PA view | right pediatric wrist radiograph | 706x1215 —
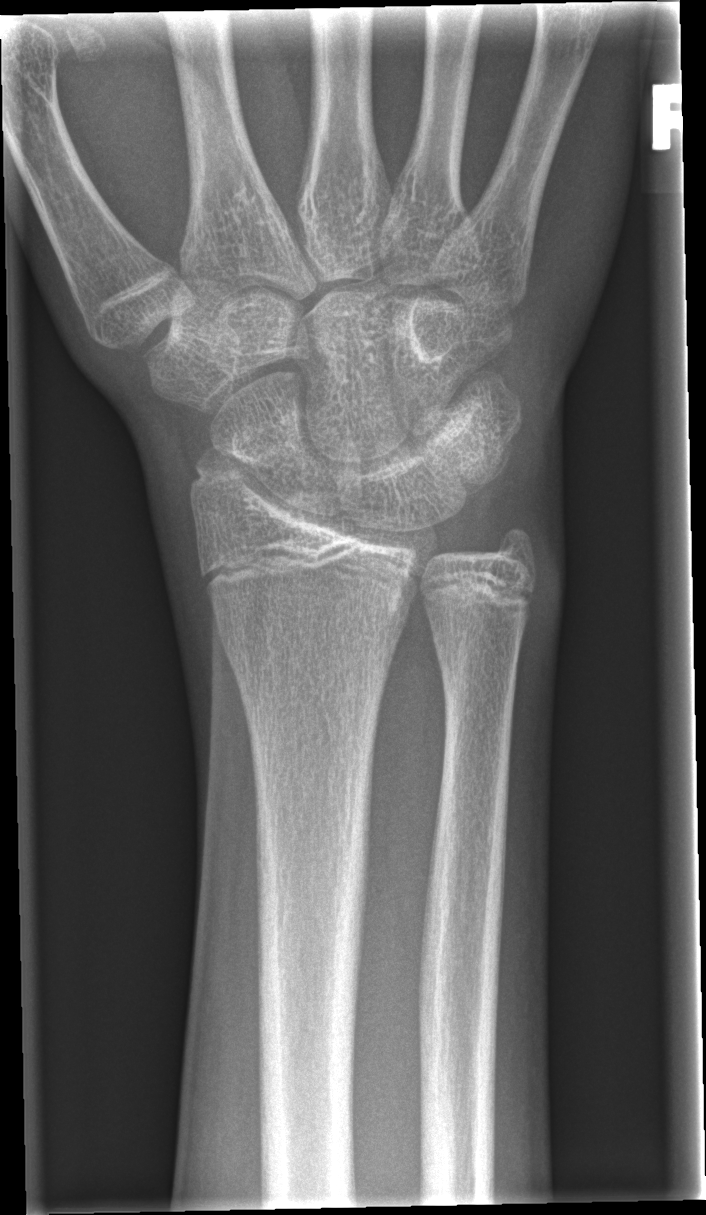 (pixel coordinates, top-left origin, xyxy)
Fx: <183,443>-<296,499>